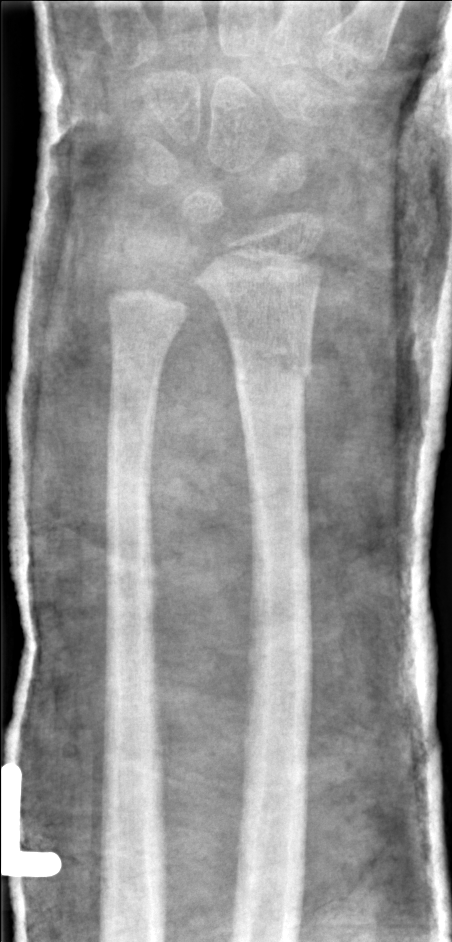
PA/AP · left wrist pediatric wrist radiograph · acquired on Siemens —
AO classification: 23r-M/3.1
Fx: 225,339,318,396